Rt wrist X-ray · AP · pediatric patient (boy, age 4.9) · 570 by 1026 pixels:

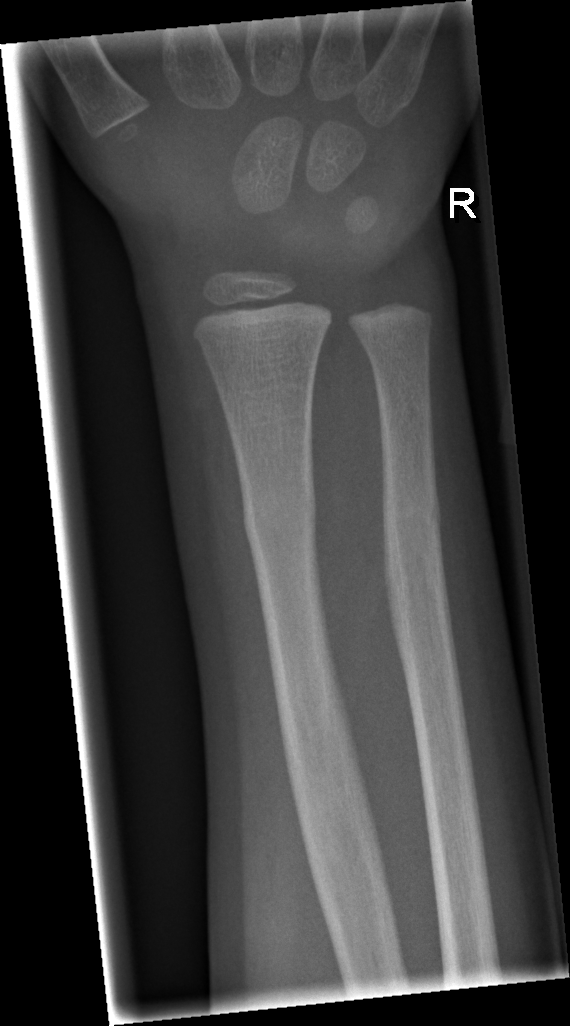

* Boxes as x1,y1,x2,y2 (top-left / bottom-right, pixel units).
* Fracture classified AO/OTA 22-D/2.1.
* Two bone fractures at 239 480 319 550 | 380 501 443 541.